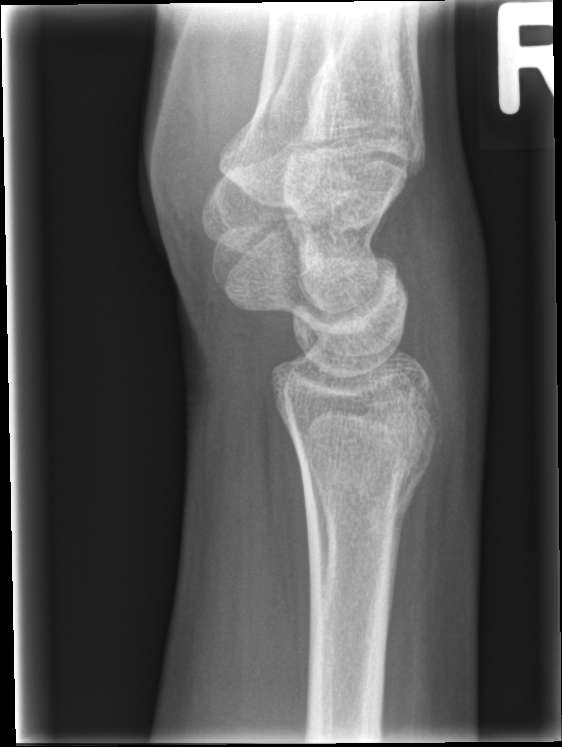 R wrist radiograph · lat · initial study
FINDINGS — Bone fracture — [x1=288, y1=416, x2=445, y2=527]. One soft-tissue swelling at [x1=397, y1=166, x2=493, y2=414].